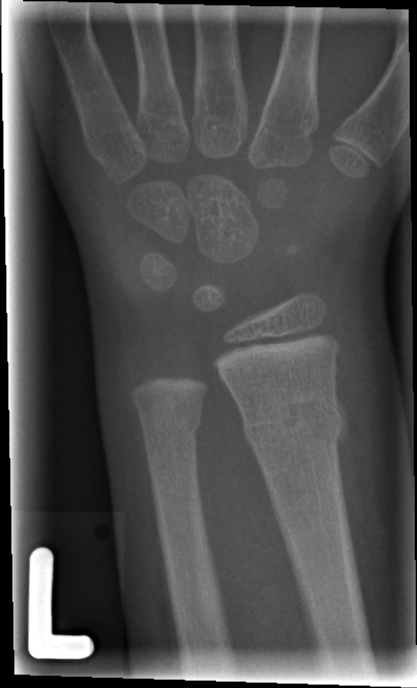
PA view; left wrist XR —
• AO/OTA classification: 23-M/2.1.
• Fx — 239 395 350 455 | 138 404 205 444.